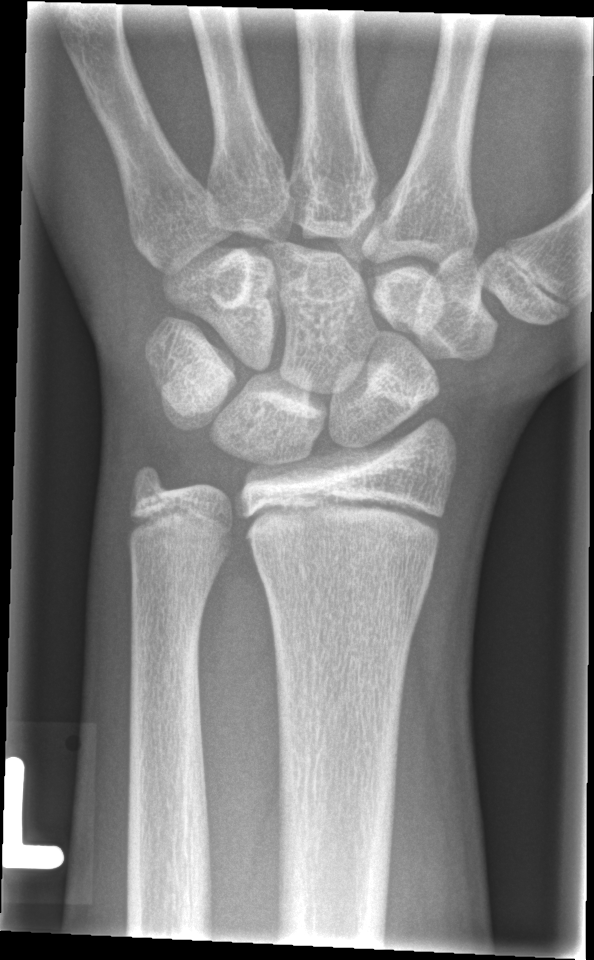 PA/AP · L wrist radiograph · 15.1-year-old boy · image size 594x960
bone fracture: none labeled